PA/AP | right wrist pediatric wrist radiograph | 526 x 1184 px.

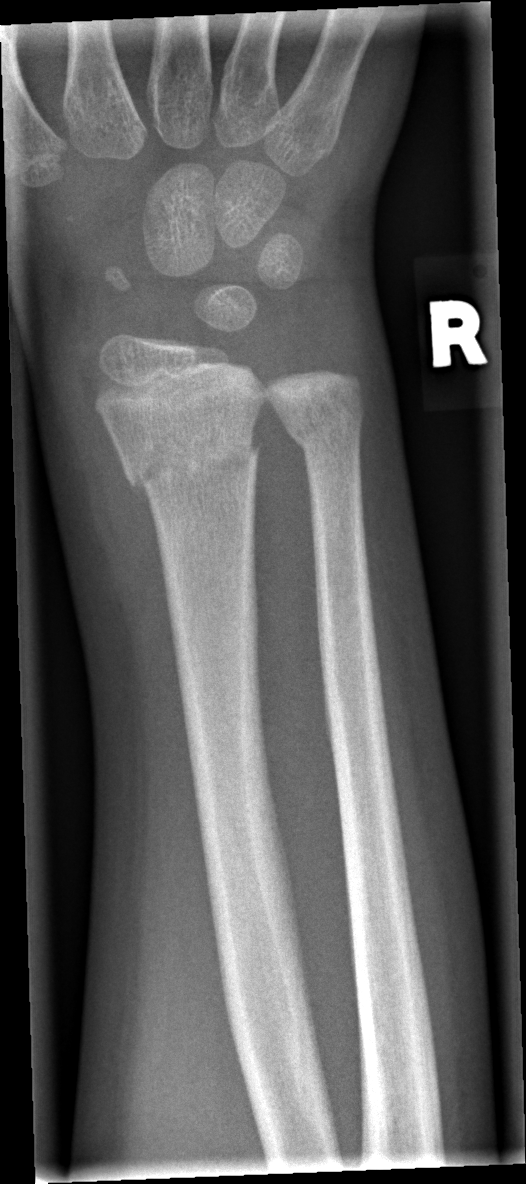
{"_coords": "coordinates are [x1, y1, x2, y2] in image pixels", "fracture": "2 @ [x1=123, y1=423, x2=261, y2=505]; [x1=280, y1=393, x2=365, y2=458]", "ao": "23r-M/3.1; 23u-M/2.1"}